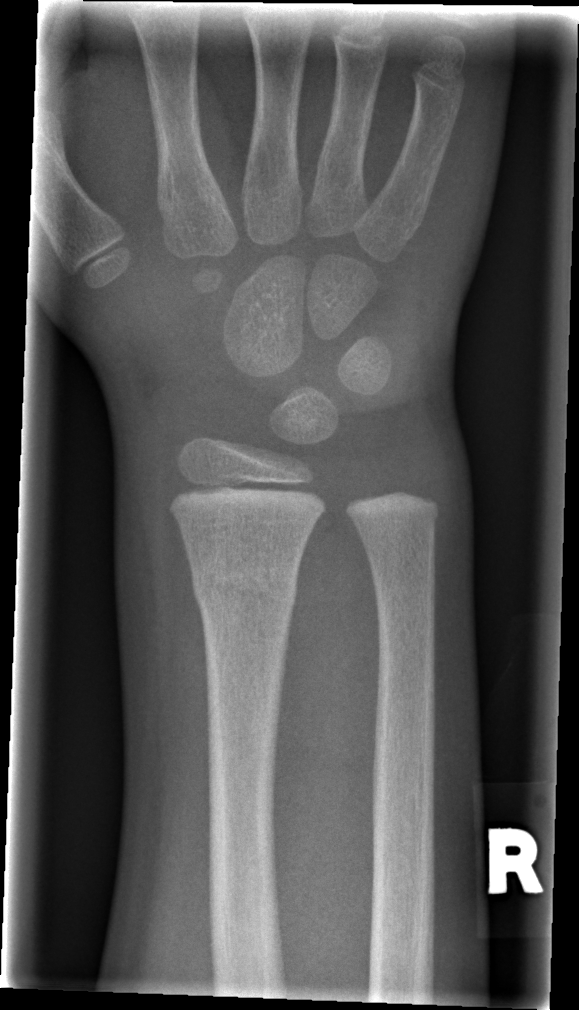

Rt wrist XR · PA/AP projection · Siemens.
FINDINGS — Fx — (185, 555, 303, 622).